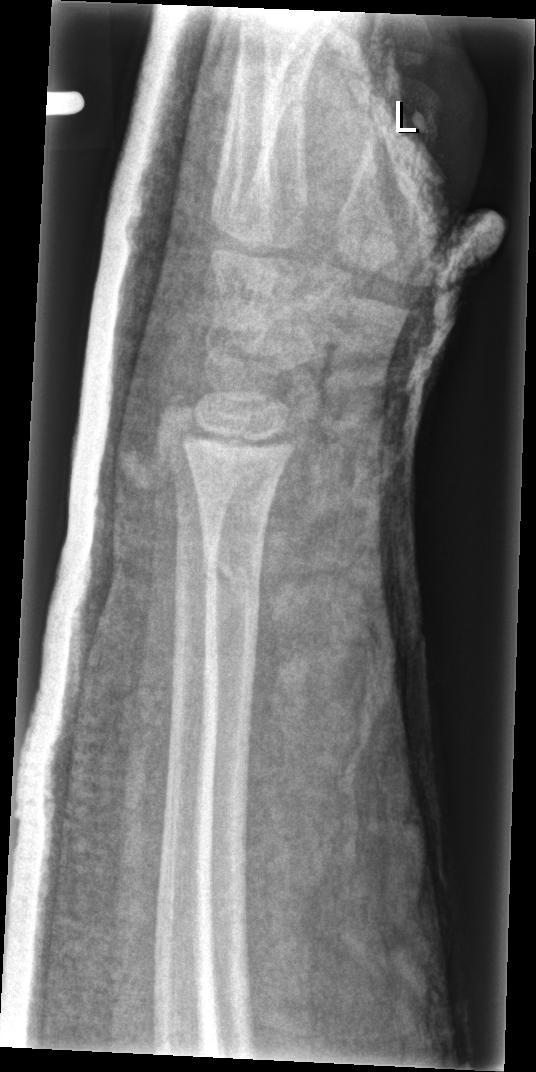
Lt pediatric wrist radiograph | lateral projection | female, 5.1 yo | in cast | acquired on Siemens | image width 77.2 mm.
AO code 23r-M/3.1; 23u-E/7.
Fracture identified at (195, 537, 267, 604).